Rt plain radiograph of the wrist · frontal · 9-year-old girl · cast in situ · Siemens:
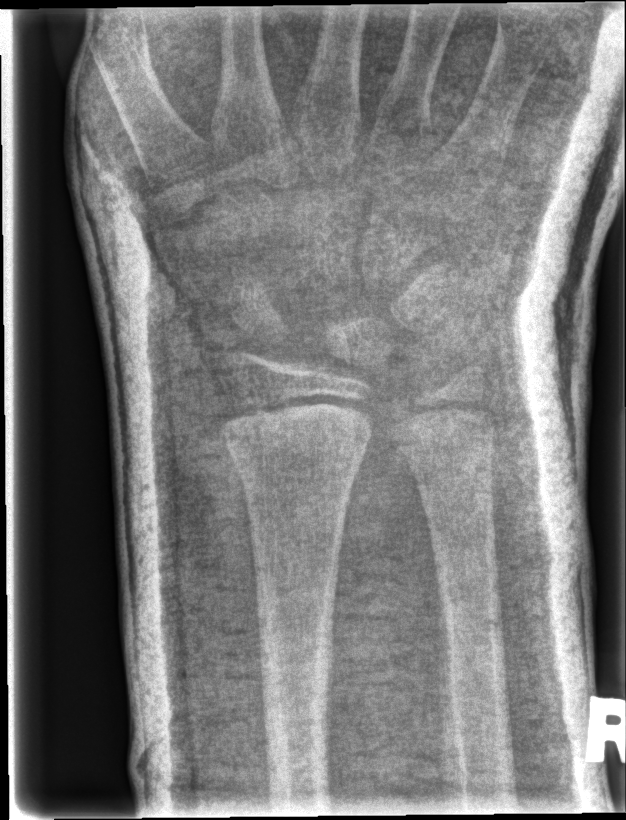 (boxes as x1,y1,x2,y2 (top-left / bottom-right, pixel units))
AO classification = 23r-E/2.1
Fracture = 1 @ (left=236, top=461, right=359, bottom=524)